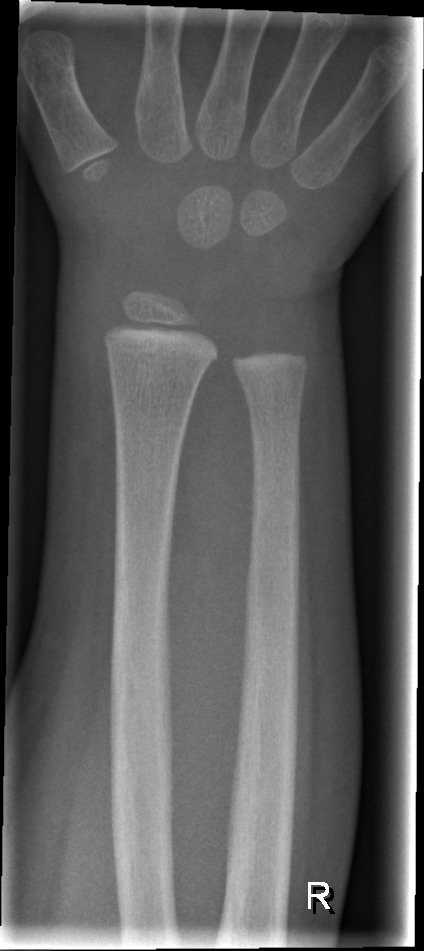 PA/AP view; Rt wrist radiograph; 2.5-year-old female
Fracture: none labeled.